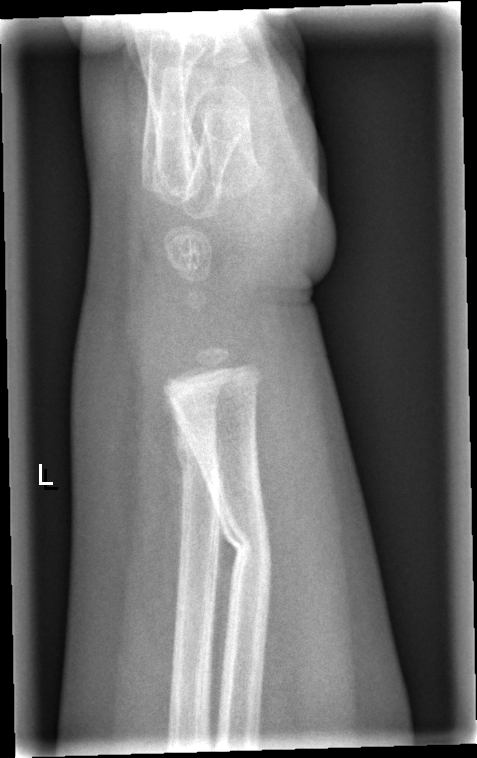
Lat; left wrist radiograph; 1.2y M:
Pixel coordinates, top-left origin, xyxy.
Fractures — bbox(213, 508, 278, 581), bbox(168, 422, 222, 478).